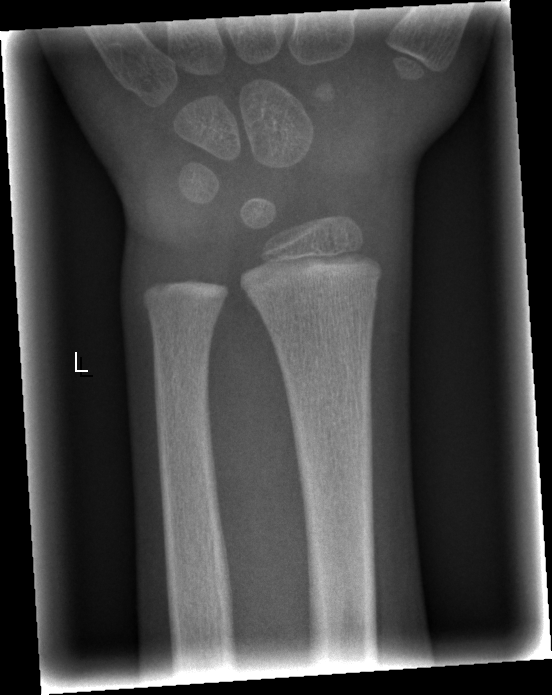

Frontal projection; left wrist plain film —
• No fracture labeled.